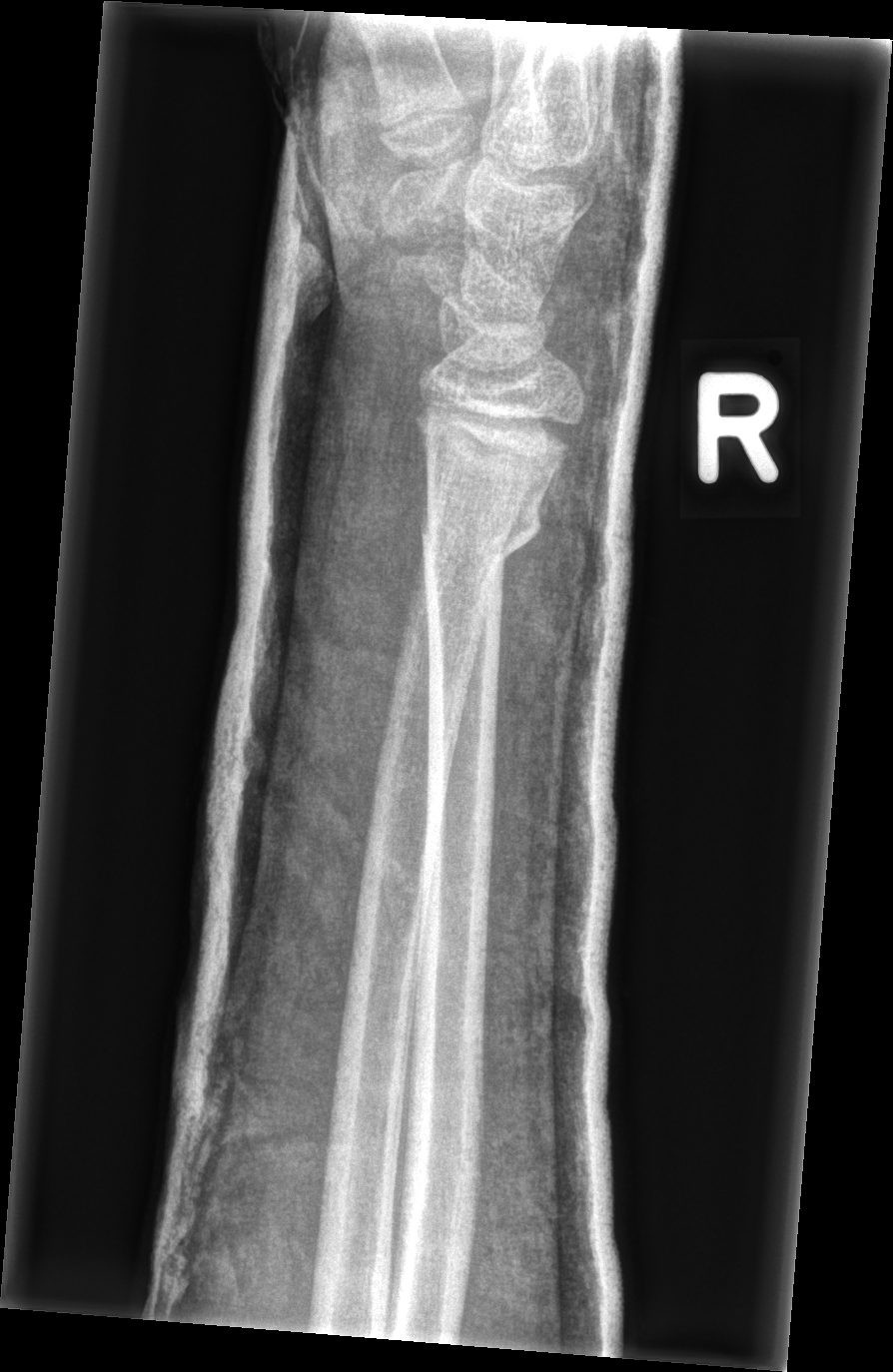

Rt wrist XR | lat | boy, 13.5 yo | cast present | Siemens:
Fracture: [x1=417, y1=491, x2=549, y2=578]. AO/OTA classification: 23r-M/3.1; 23u-E/7.